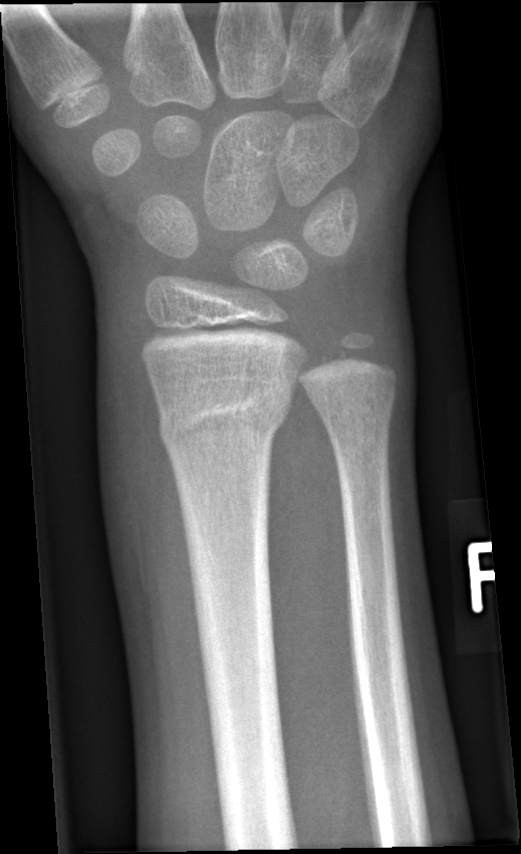
PA projection · R wrist XR · Siemens · image 75.0 mm wide:
(boxes as x1,y1,x2,y2 (top-left / bottom-right, pixel units))
AO/OTA = 23r-M/2.1
Fx = 1 @ 155,383,292,454